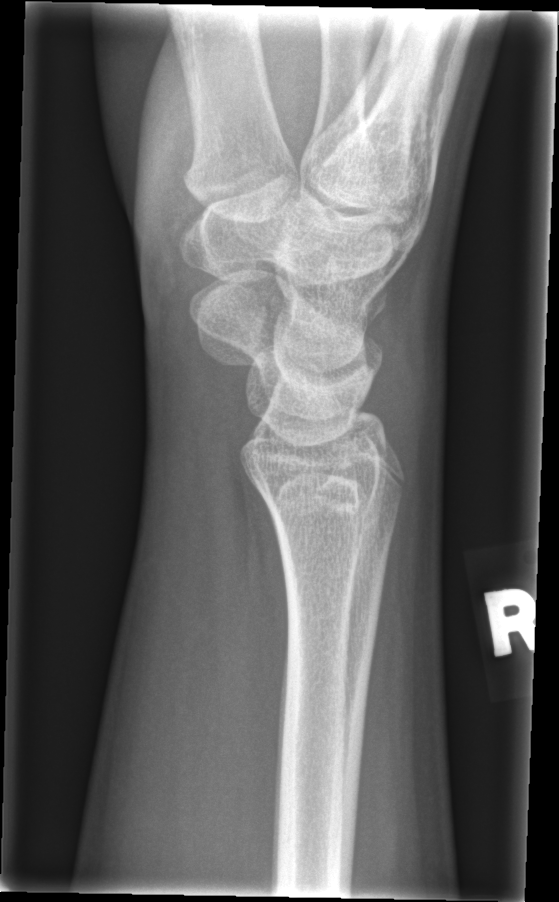

Lateral; R plain radiograph of the wrist; age 16 y, female; index exam —
* Fx: none.